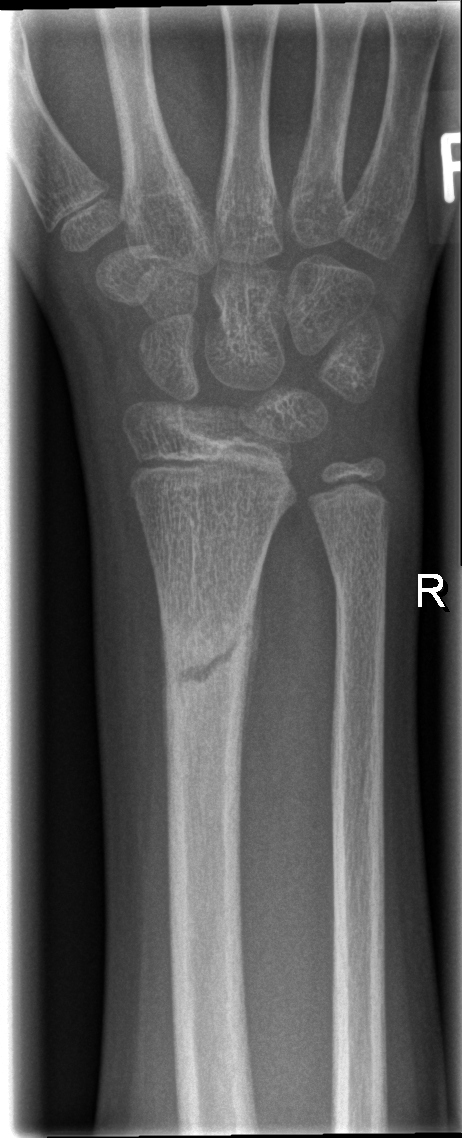

Right wrist radiograph; posteroanterior; image 66.5 mm wide
* Decreased bone density (osteopenia).
* AO/OTA classification: 23r-M/3.1; 23u-M/2.1.
* Fracture: <160,596>-<256,716> <320,536>-<393,618>.